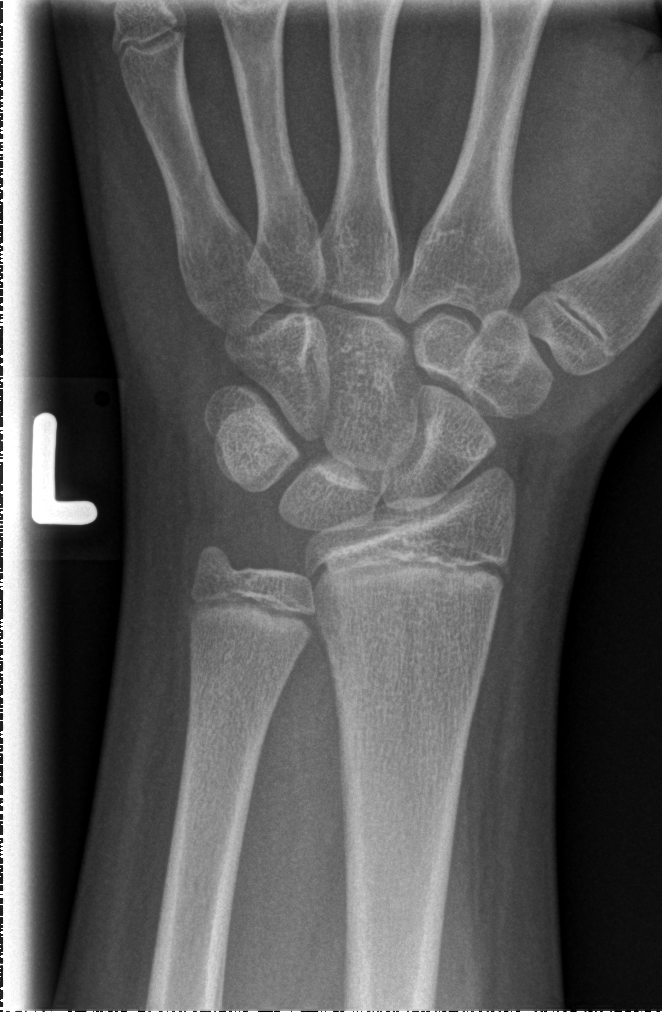
Left wrist radiograph; frontal; 13.2y M.
FINDINGS: Fx: none.